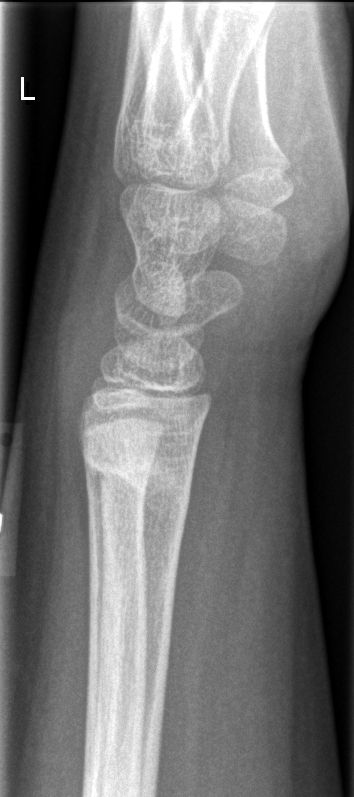 Lat projection; Lt pediatric wrist radiograph; 9y F; subsequent exam; Siemens.
(bounding boxes in image-pixel xyxy)
AO/OTA: 23r-M/2.1
fracture: 1 @ (left=83, top=441, right=195, bottom=510)